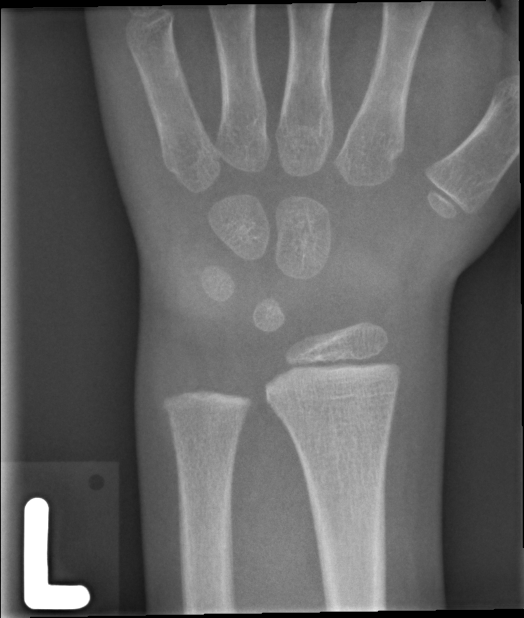

PA/AP view, Lt wrist radiograph, presentation radiograph.
No fracture labeled.